Right wrist XR · lateral · pediatric patient (girl, age 12.6):
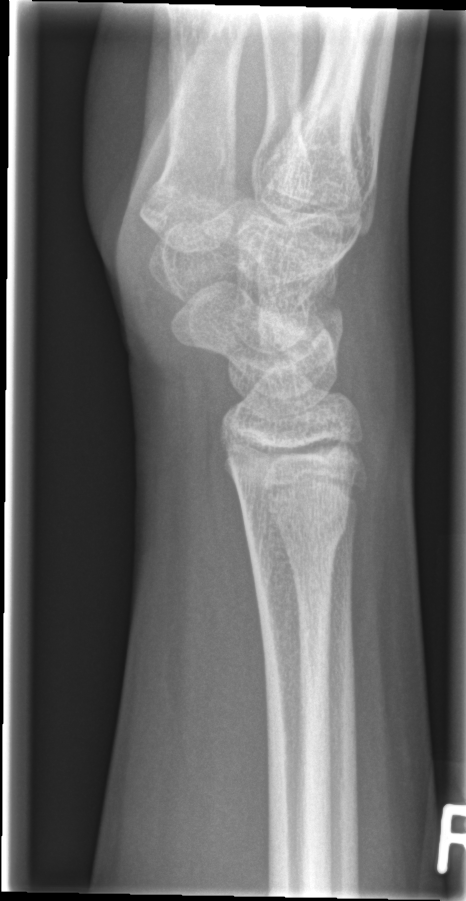 (coordinates are [x1, y1, x2, y2] in image pixels)
AO code = 23r-M/2.1
fracture = 1 @ <241,504>-<352,559>